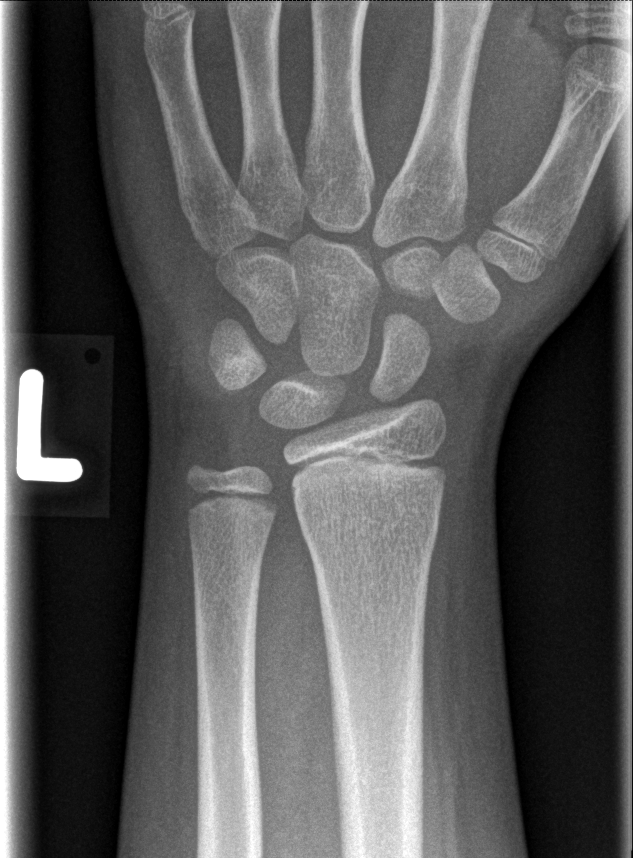 Frontal view; L wrist radiograph; image size 633x858.
AO code: 23r-M/2.1
bone fracture: present but not clearly seen in this view